Right wrist radiograph | posteroanterior | pediatric patient (female, age 17) | image 98.1 mm wide

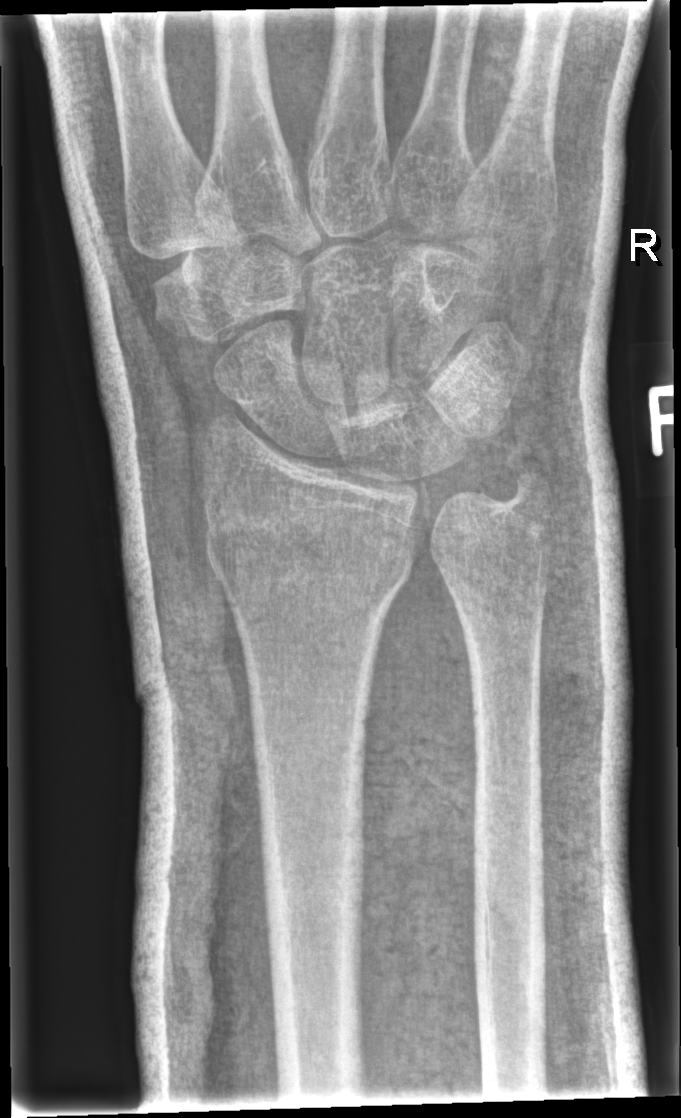

AO/OTA: 23r-M/3.1; 23u-E/7
Fracture: 2 @ <201,524>-<410,611>; <498,446>-<557,517>